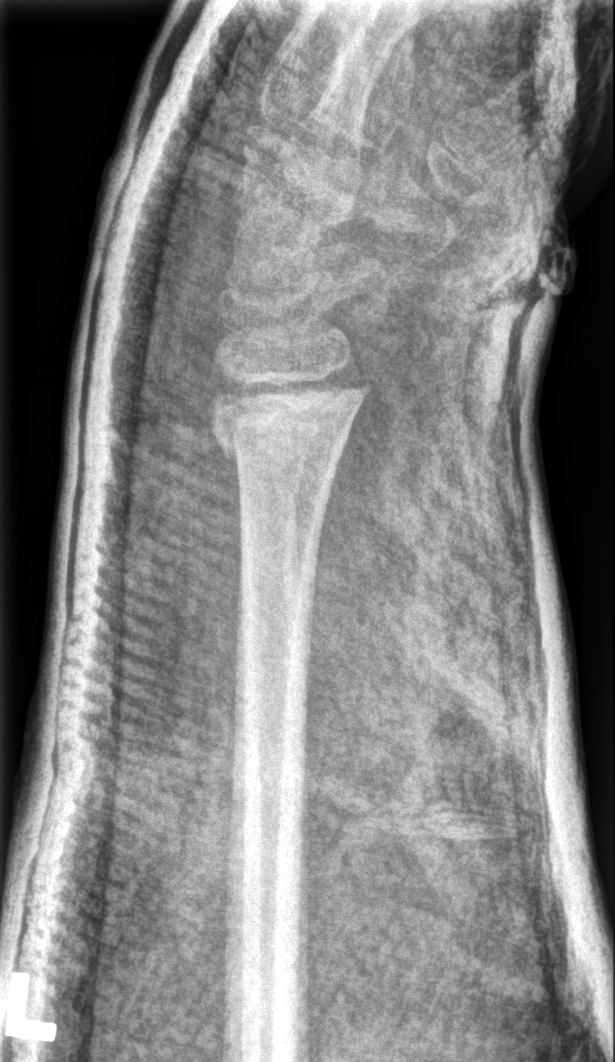 Lateral view, left wrist radiograph, 11.1-year-old boy, acquired on Siemens, image size 615x1062 —
Findings: (coordinates are [x1, y1, x2, y2] in image pixels) Fracture classified AO/OTA 23r-E/2.1. Bone fracture — 212 408 350 478.